Right wrist plain film | AP projection | 10.2y M | subsequent exam —

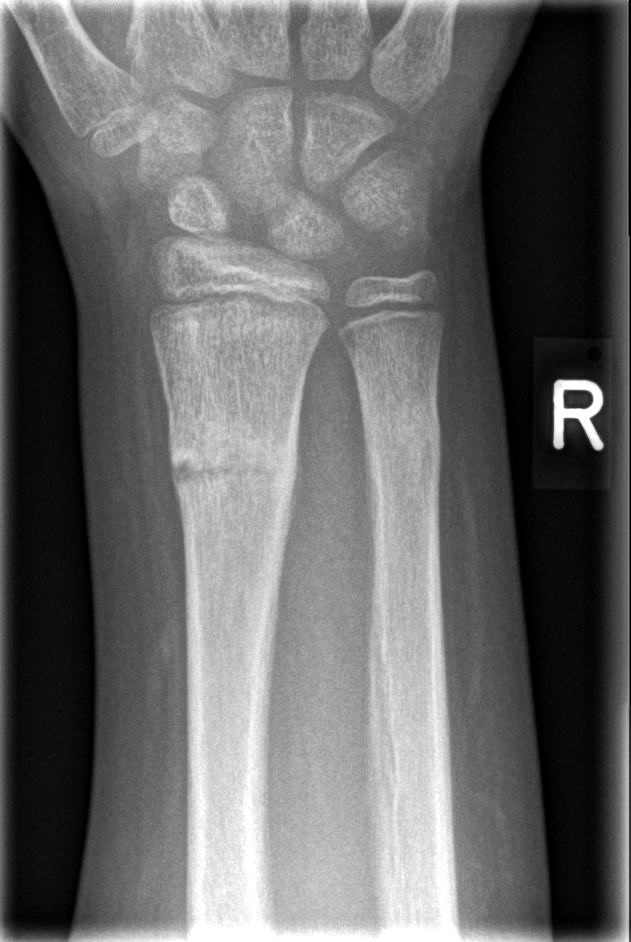 Bone fracture = 2 @ 164,415,299,507; 358,404,443,473
Osteopenia = present